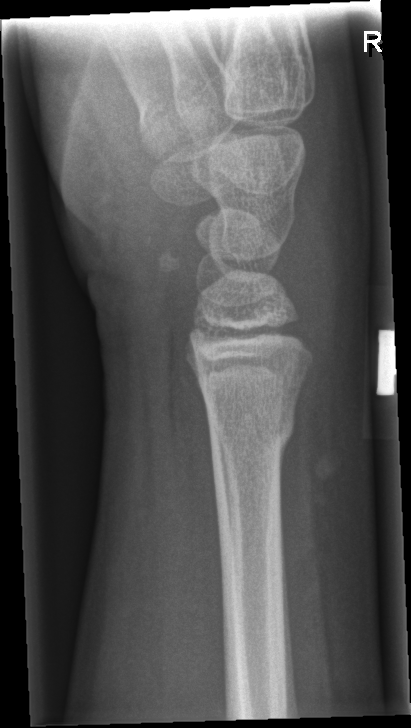
Right wrist pediatric wrist radiograph · lat projection · 11.5-year-old boy · detector: Siemens · 59.2 mm image width —
Fx: (left=205, top=392, right=300, bottom=472).